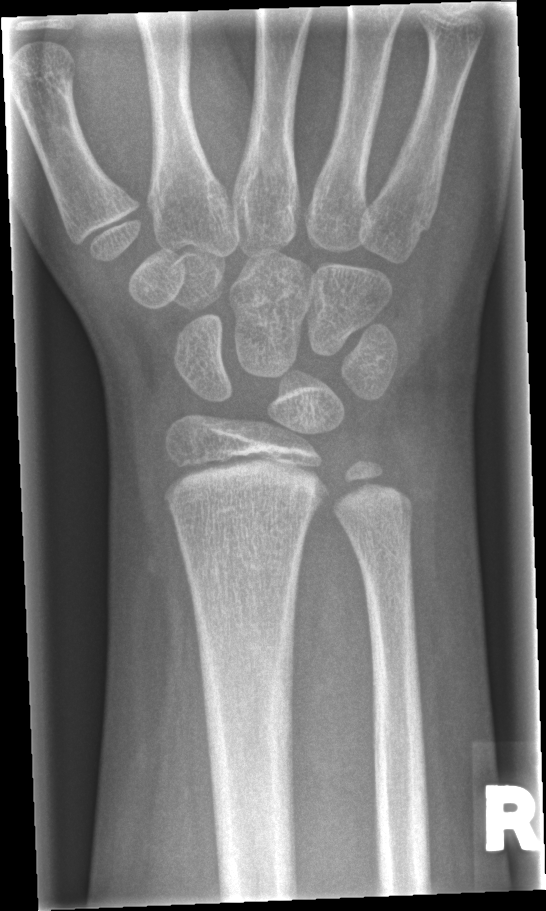
Posteroanterior projection · R pediatric wrist radiograph · image width 78.6 mm · 546 by 911 pixels —
fracture: none labeled